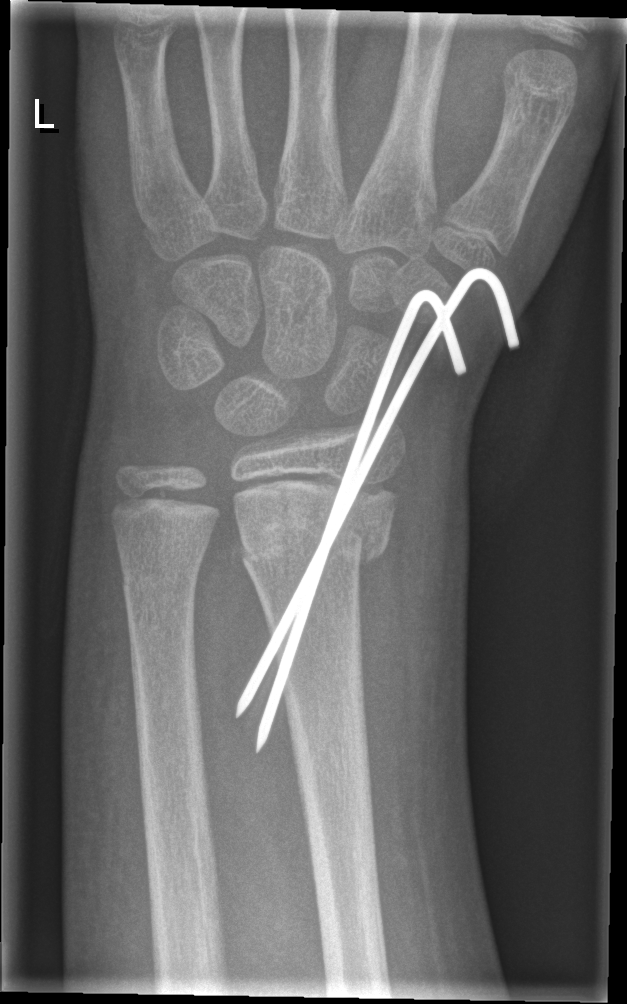
L pediatric wrist radiograph; PA; follow-up
* One metallic implant at [x1=233, y1=266, x2=520, y2=756].
* Fx — [x1=236, y1=509, x2=396, y2=575], [x1=115, y1=548, x2=205, y2=605].
* AO code 23-M/3.1.